Lateral view, left wrist plain radiograph of the wrist, initial study, 66.8 mm image width. 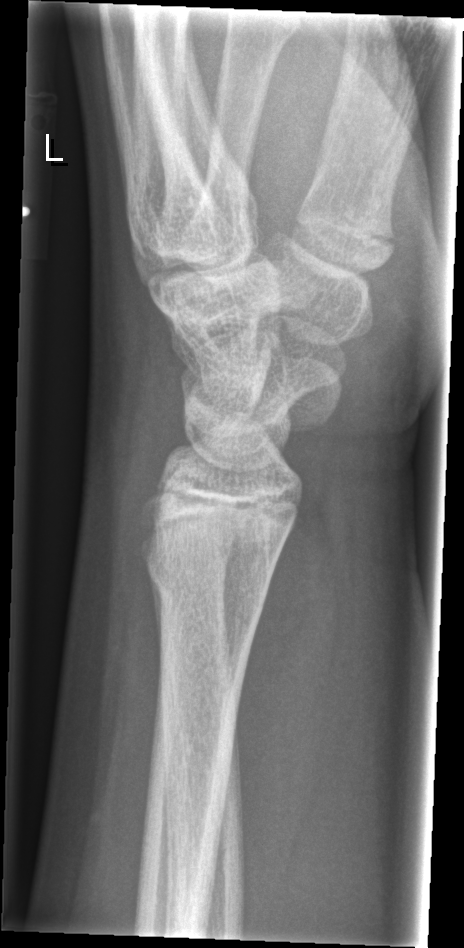
FINDINGS: Fracture — 136,539,276,606. Fracture classified AO/OTA 23r-M/2.1. One pronator sign at 233,498,344,908.